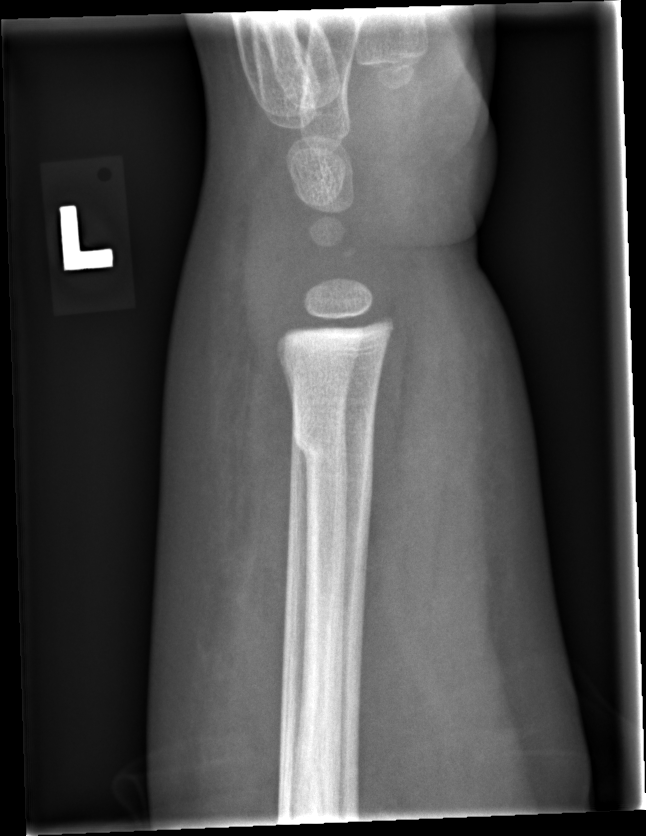

Left wrist plain film | lat | 3.4y M
(pixel coordinates, top-left origin, xyxy)
Bone fracture = 1 @ <290,412>-<379,482>
AO/OTA = 23-M/2.1
Soft-tissue swelling = <156,163>-<297,625>